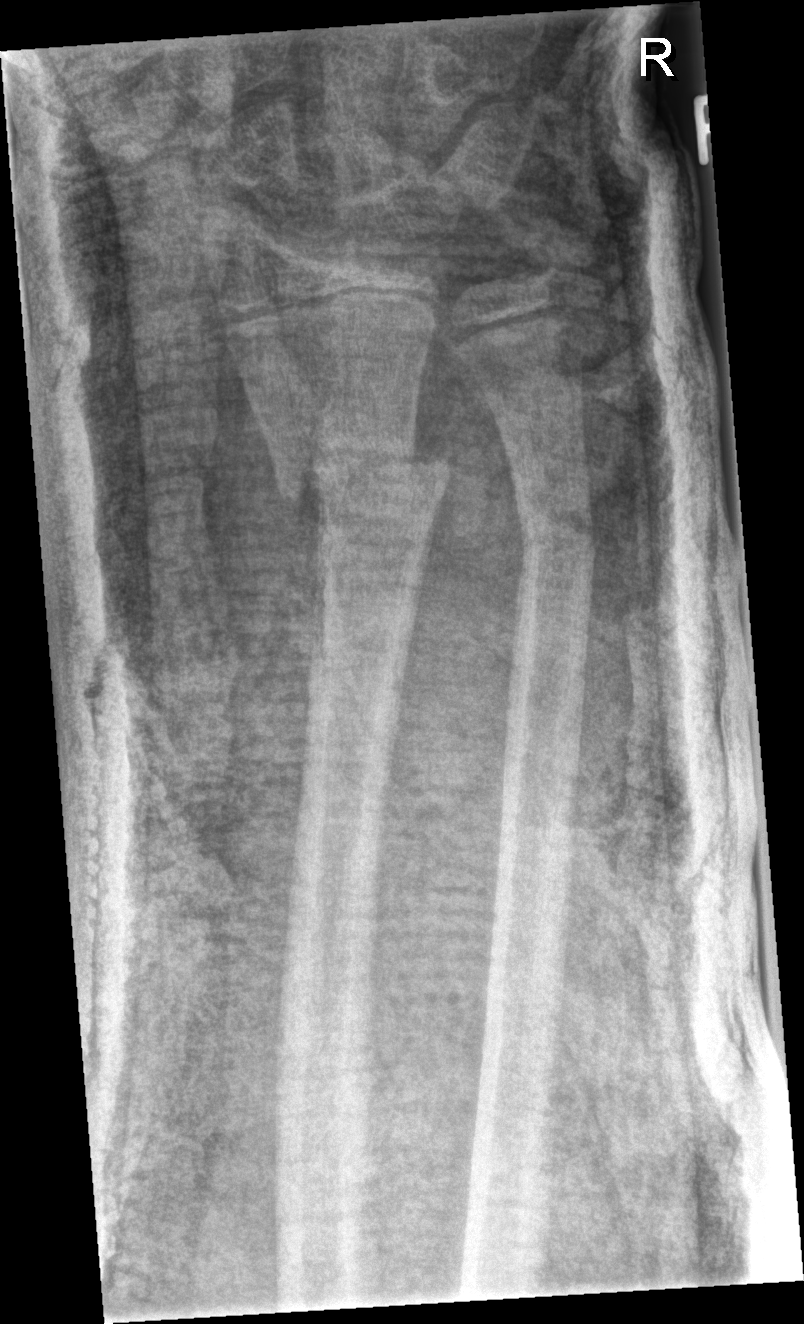 R plain radiograph of the wrist; frontal view; 13.3-year-old male
{
  "fracture": "[x1=270, y1=418, x2=458, y2=517] [x1=515, y1=497, x2=601, y2=562]"
}